Left wrist XR, lat projection, girl, 9.2 yo, cast present —
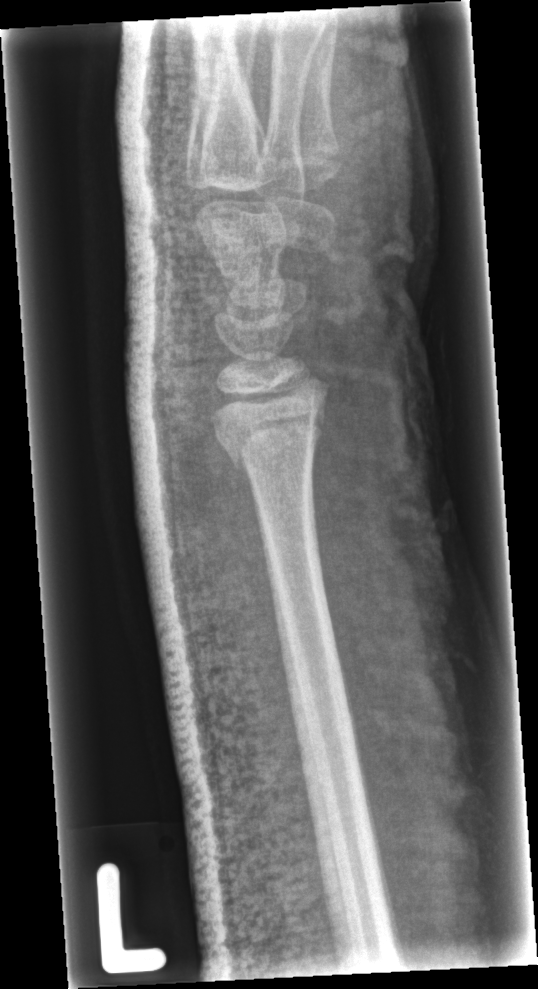

• Pixel coordinates, top-left origin, xyxy.
• Bone fracture — <216,413>-<326,478>.
• Fracture classified AO/OTA 23r-M/3.1.